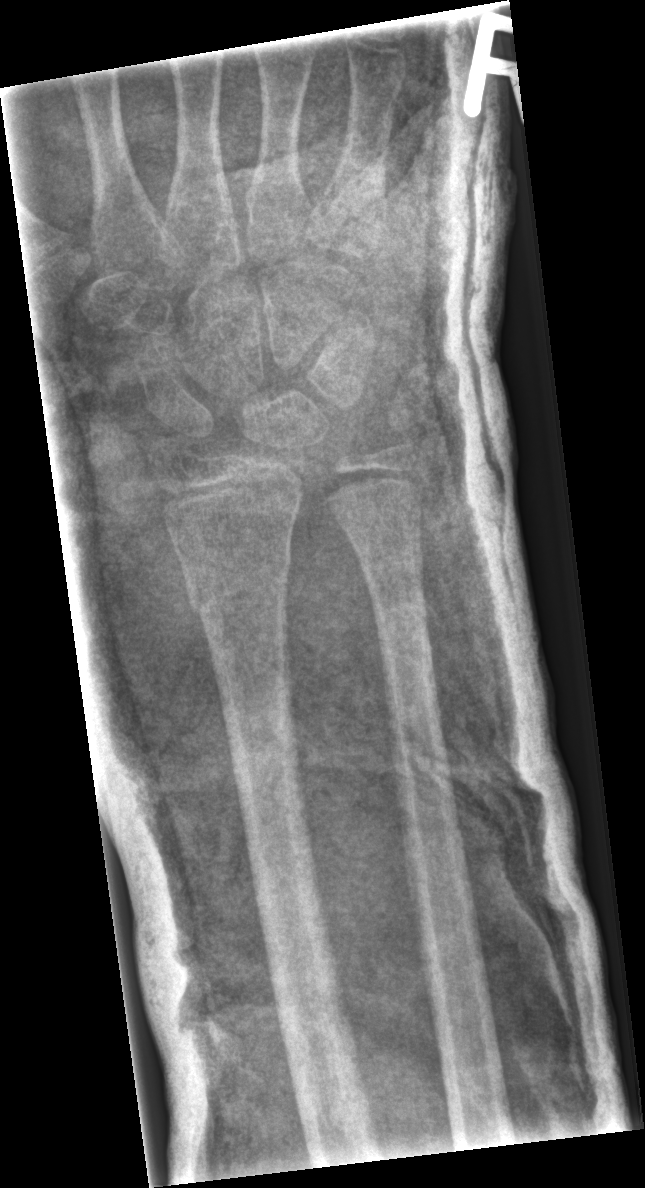 Right wrist radiograph · frontal · follow-up study · in cast · 645 x 1188 px.
(boxes as x1,y1,x2,y2 (top-left / bottom-right, pixel units))
Fracture: 181,557,294,619
  367,585,435,642
AO code: 23r-M/2.1; 23u-E/7